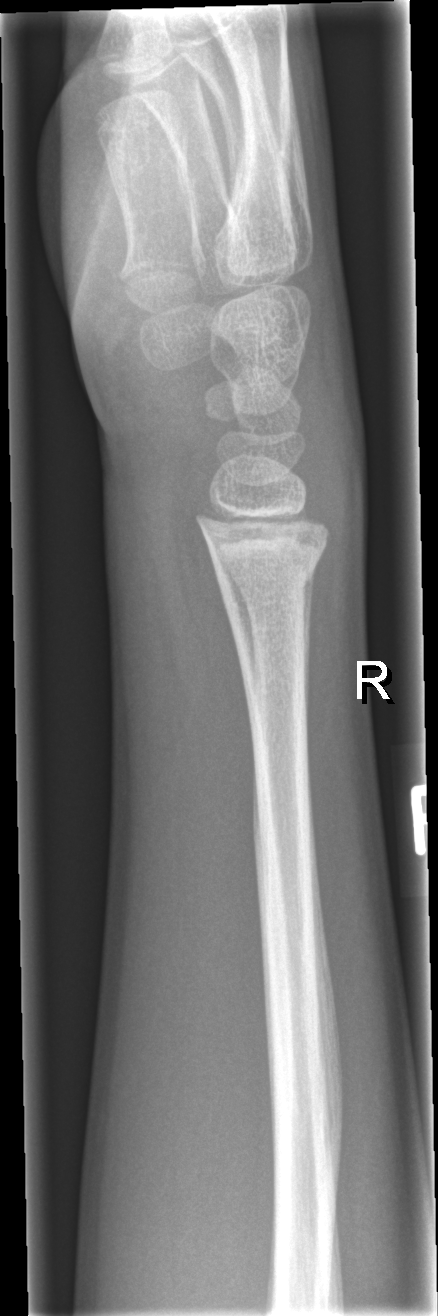
Right wrist X-ray, lat projection —
AO classification = 23r-M/2.1
bone fracture = 1 @ 210,540,333,594